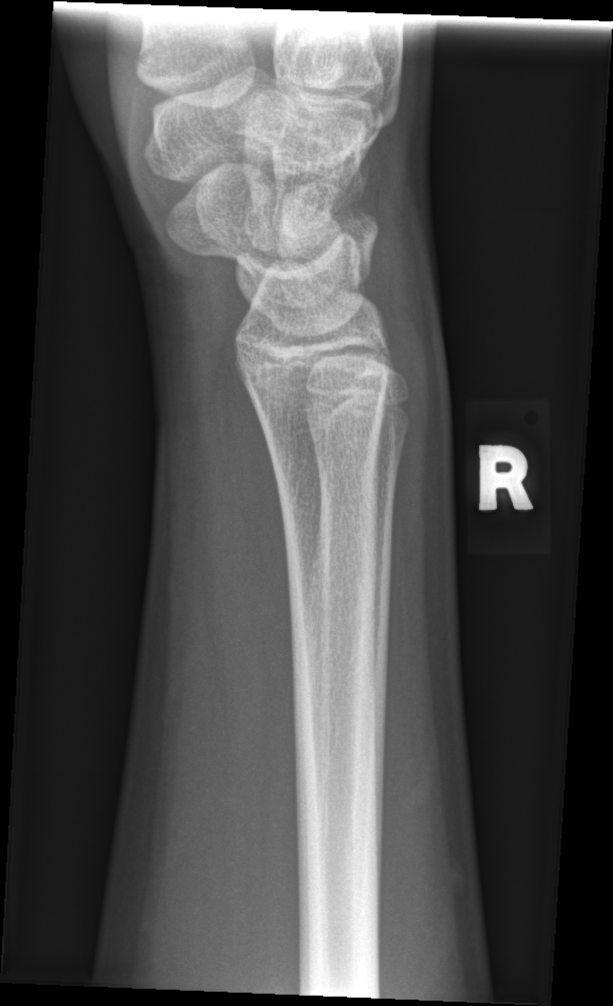

Lateral projection | right wrist X-ray | girl, 14.2 yo | 613 by 1006 pixels.
Fracture = none labeled